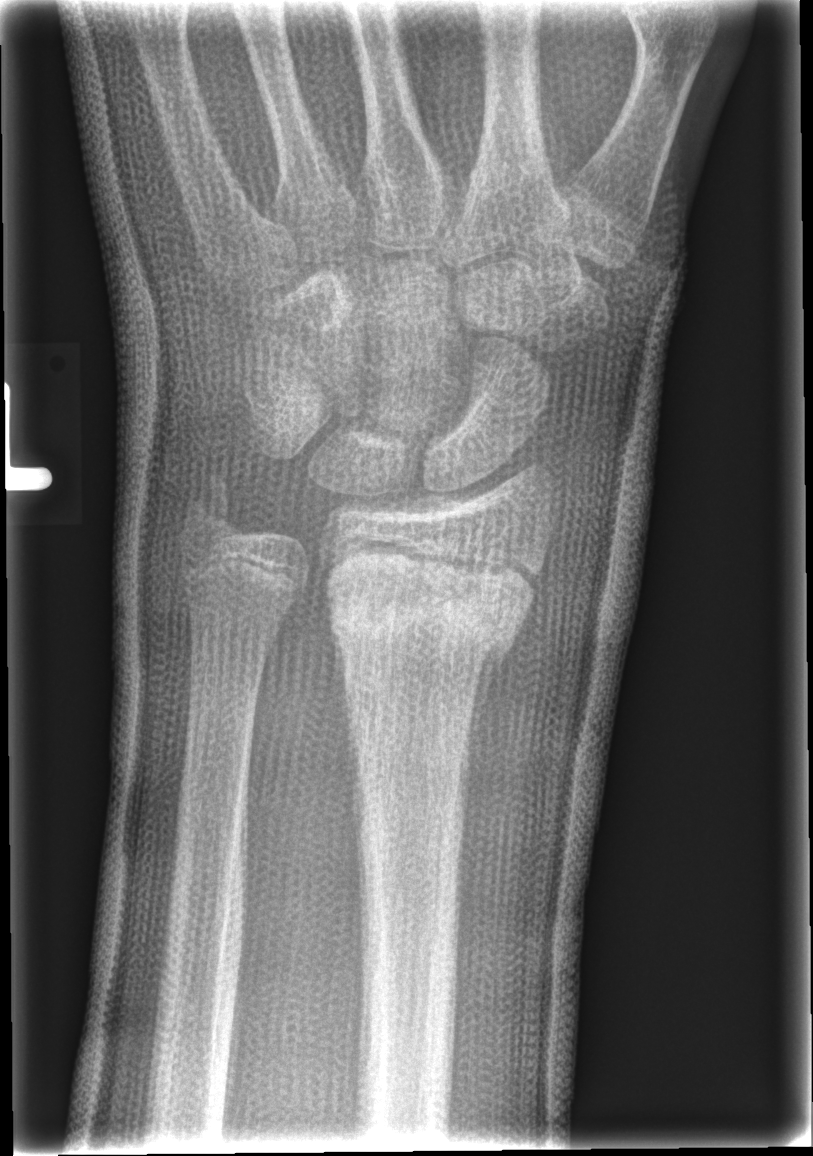
Lt wrist X-ray | PA/AP view | pediatric patient (boy, age 14)
(boxes as x1,y1,x2,y2 (top-left / bottom-right, pixel units))
Fx = [321, 586, 529, 671], [180, 474, 241, 535]
AO code = 23r-M/3.1; 23u-E/7